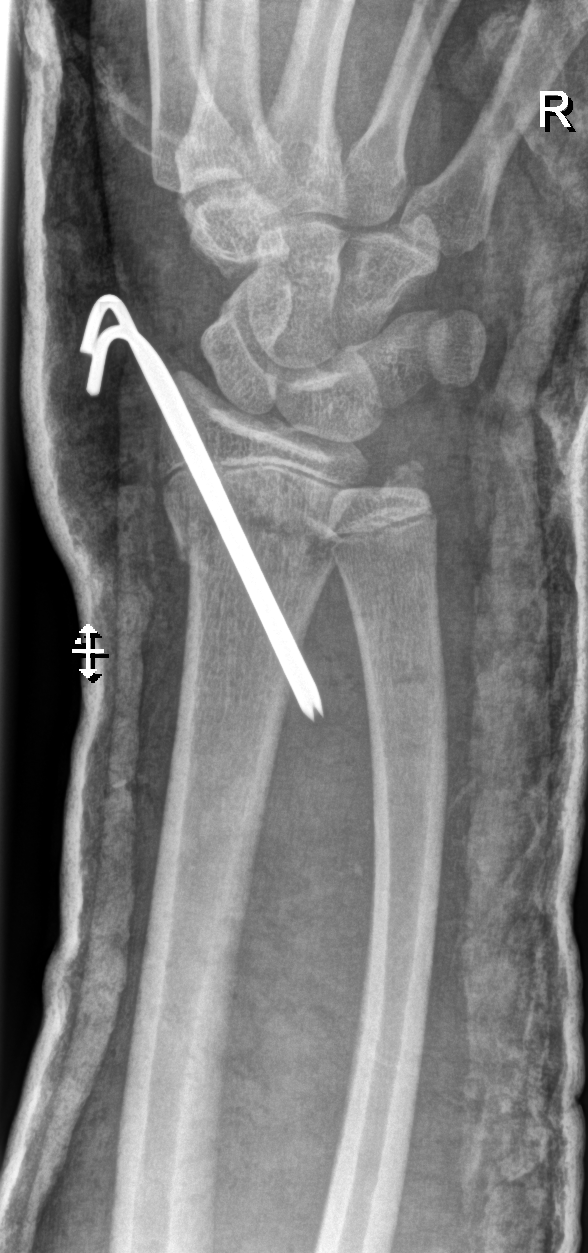
R pediatric wrist radiograph | posteroanterior projection | follow-up | Siemens —
Coordinates are [x1, y1, x2, y2] in image pixels.
Fracture classified AO/OTA 23r-M/3.1; 22u-D/1.1; 23u-E/7.
Fracture: bbox(170, 481, 341, 599), bbox(373, 450, 439, 506).
Metallic hardware: bbox(78, 291, 329, 725).